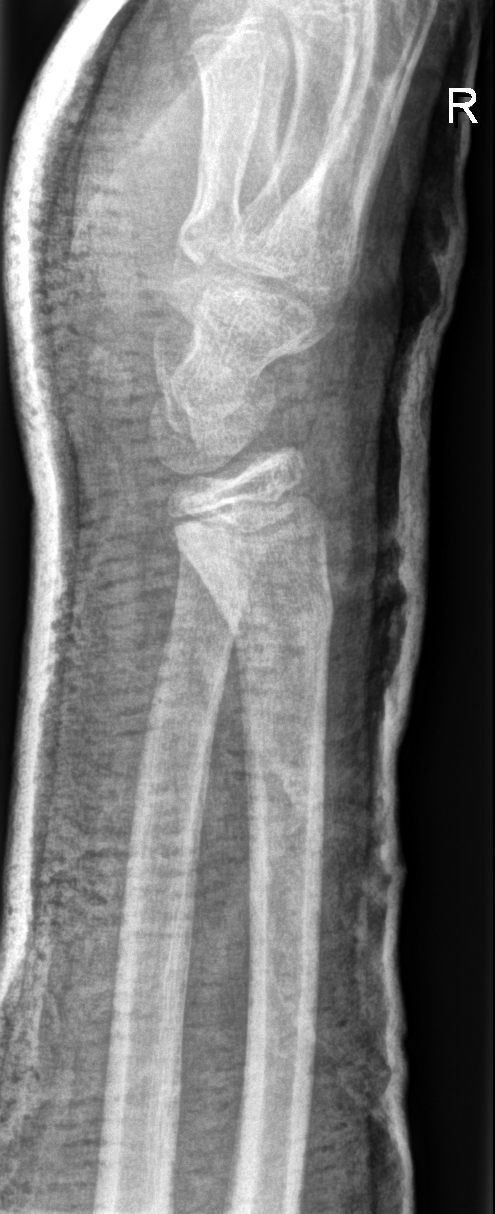
Lat view · right wrist pediatric wrist radiograph · imaged through cast
Pixel coordinates, top-left origin, xyxy.
Bone fracture identified at bbox(206, 564, 342, 672).